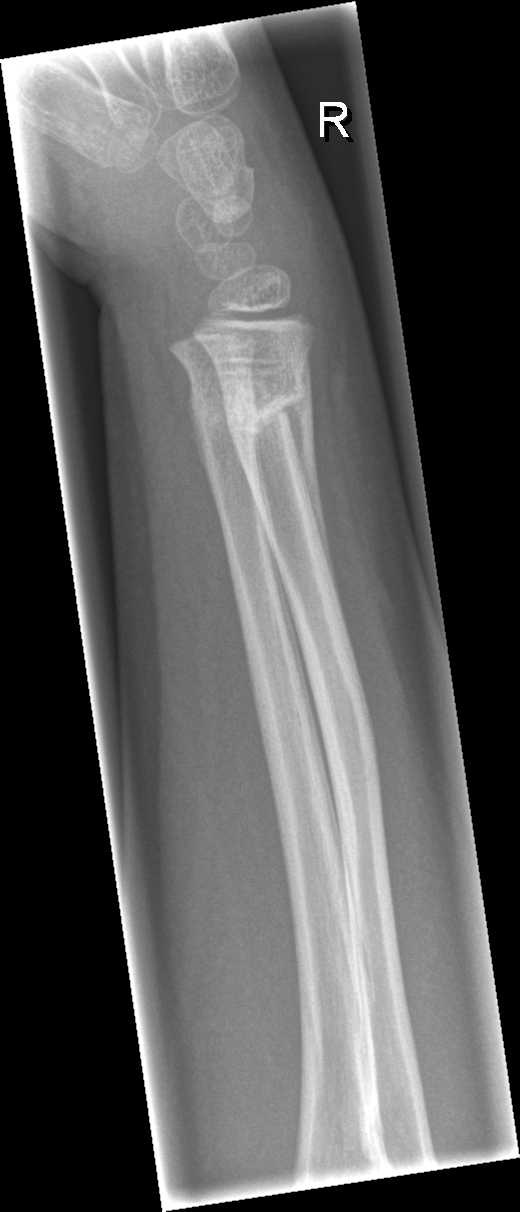 Rt wrist XR | lat | boy, 5.9 yo.
Fx — <222,370>-<309,450>, <187,377>-<261,448>. AO code 23-M/2.1. Periosteal new bone — <281,348>-<352,651>; <188,387>-<218,511>.